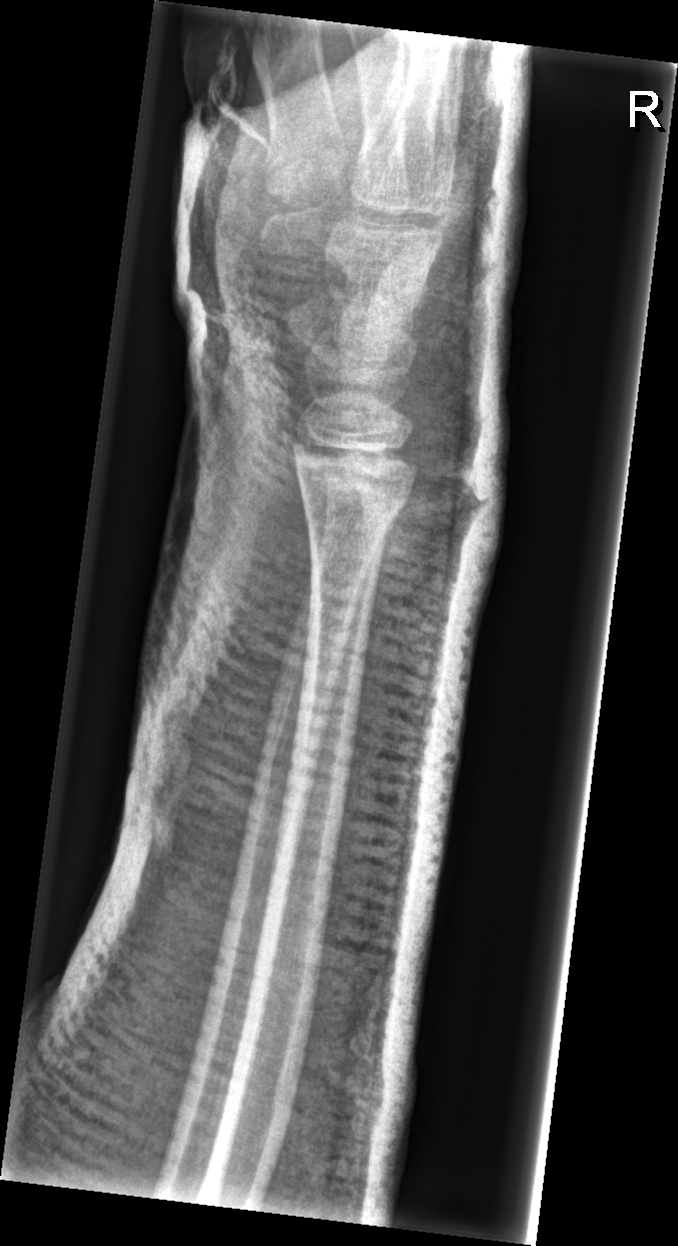
Rt wrist X-ray; lat view; age 11.5 y, male; cast in situ:
Bone fracture — 299 468 409 556.